PA view · left wrist XR · 76.6 mm image width —

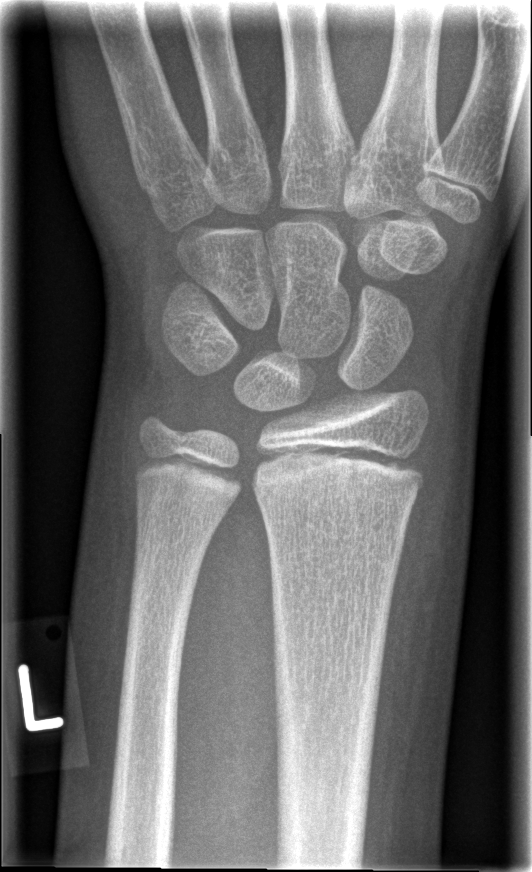
Findings: Fracture classified AO/OTA 23r-E/2.1. Bone fracture identified at <252,436>-<427,491>.